L wrist X-ray, PA projection, age 15.4 y, boy, image 95.8 mm wide.

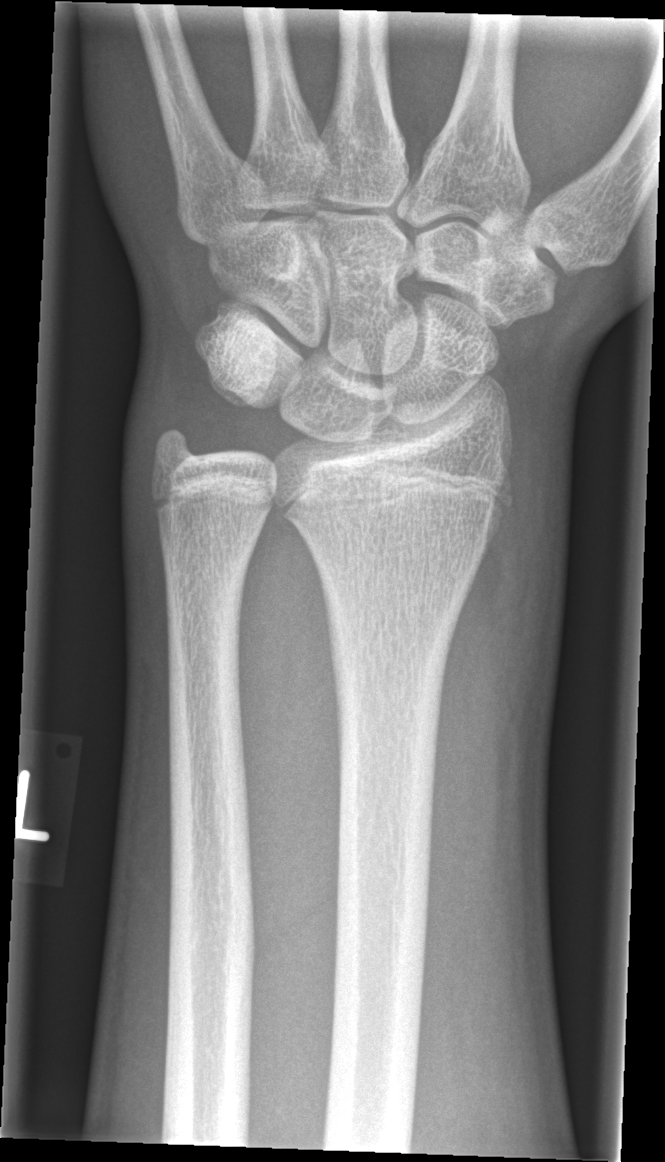
Bounding boxes in image-pixel xyxy. Soft tissue abnormality: (left=432, top=433, right=574, bottom=813). AO code 23r-M/2.1. Fracture present, but no bounding box because it is not clearly seen in this view.